Lt wrist X-ray, lateral, pediatric patient (boy, age 10.6)
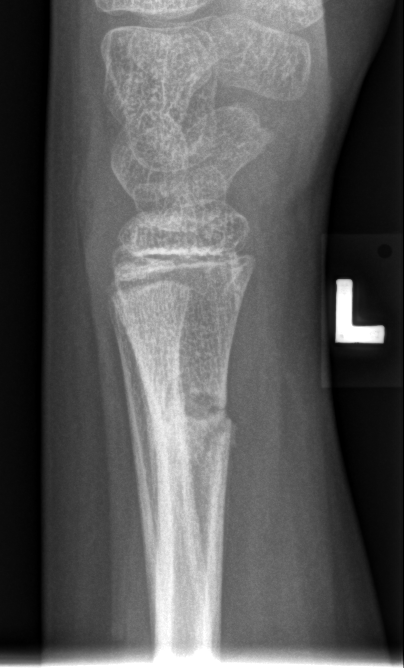 {
  "ao": "23r-M/3.1",
  "periostealreaction": "1 @ bbox(128, 337, 163, 560)",
  "fracture": "1 @ bbox(147, 369, 238, 472)"
}